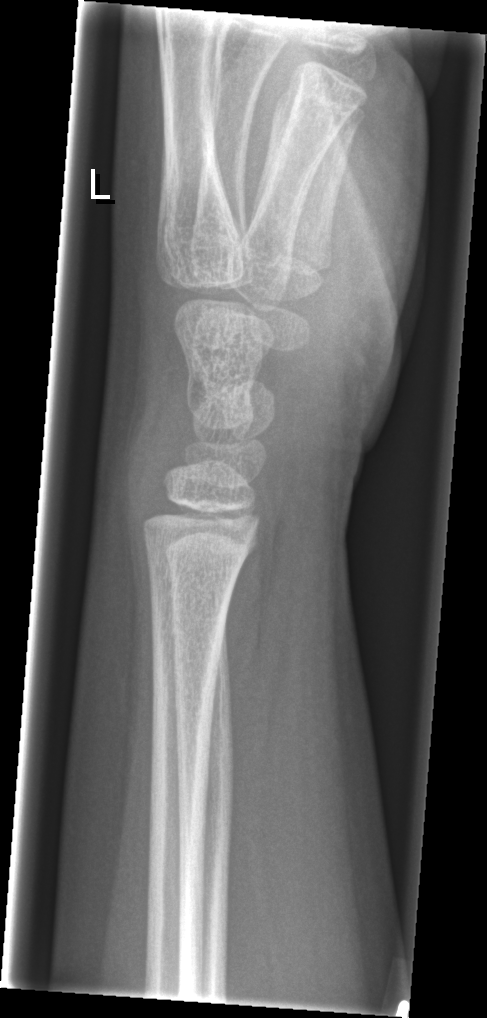
Left wrist XR | lat projection | 8y M:
- No Fx annotated.